Right wrist plain film | lateral | age 6.9 y, boy | follow-up | in cast | 538x902:
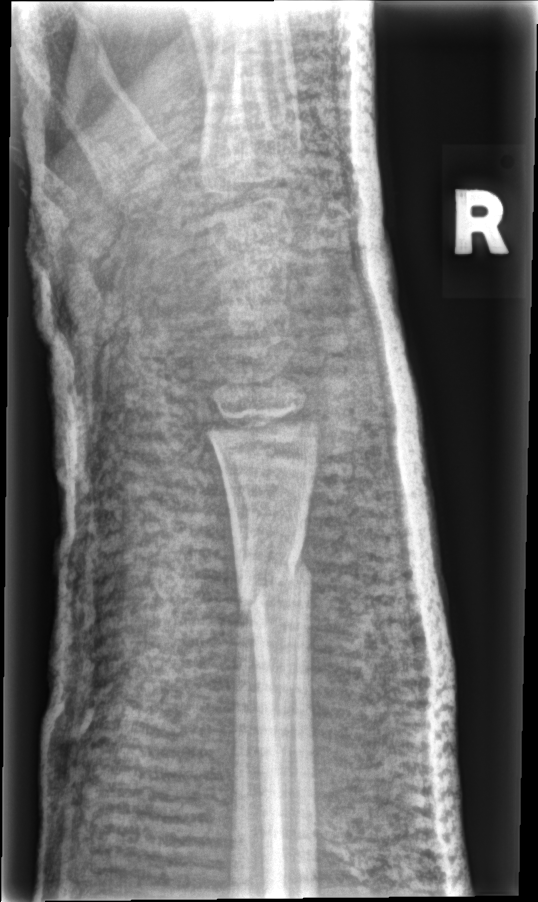
AO code = 23r-M/3.1; 23u-M/2.1
Fx = 1 @ 232,555,313,621